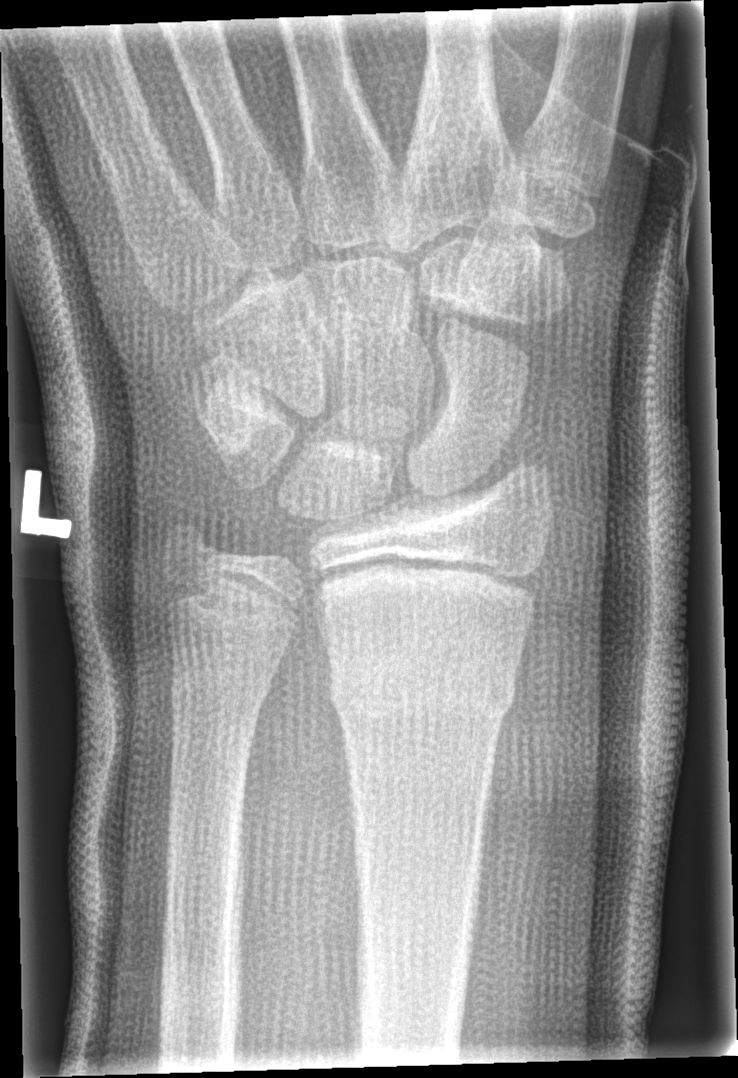

PA · left wrist plain film · age 14.1 y, boy · follow-up study.
FINDINGS — (boxes as x1,y1,x2,y2 (top-left / bottom-right, pixel units)) AO code 23-M/2.1. Two bone fractures at bbox(324, 647, 521, 728) bbox(167, 657, 279, 721).